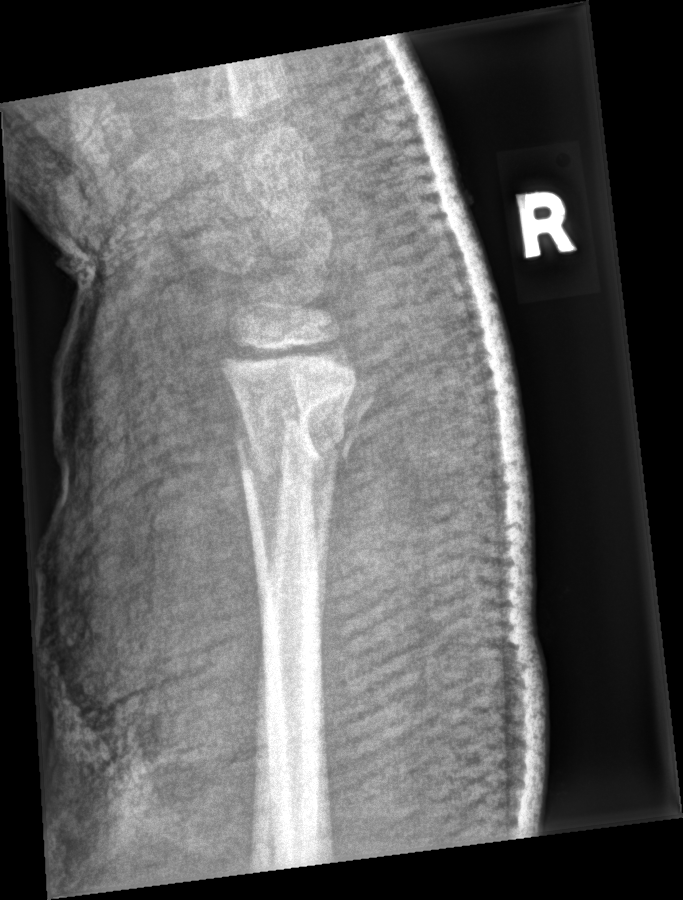 Lat view; R wrist XR; age 6 y, girl; subsequent exam.
ao: 23-M/3.1
fracture: 1 @ 226,386,374,487